Lat · right wrist radiograph · image size 505x1016. 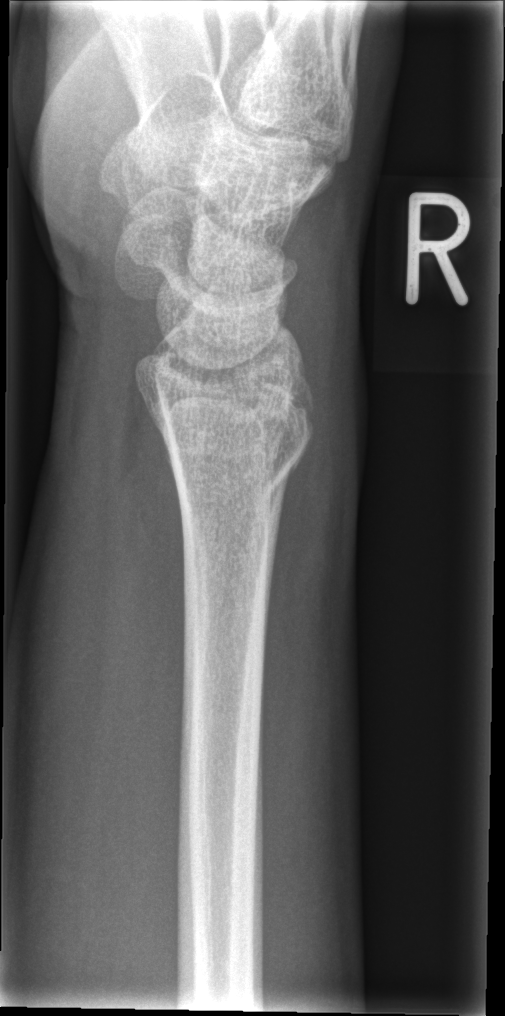

• Pixel coordinates, top-left origin, xyxy.
• Fx identified at 171,425,314,522.
• One pronator quadratus fat-pad sign at 123,405,190,764.
• Soft tissue abnormality identified at 274,353,369,655.
• AO/OTA classification: 23r-M/2.1.